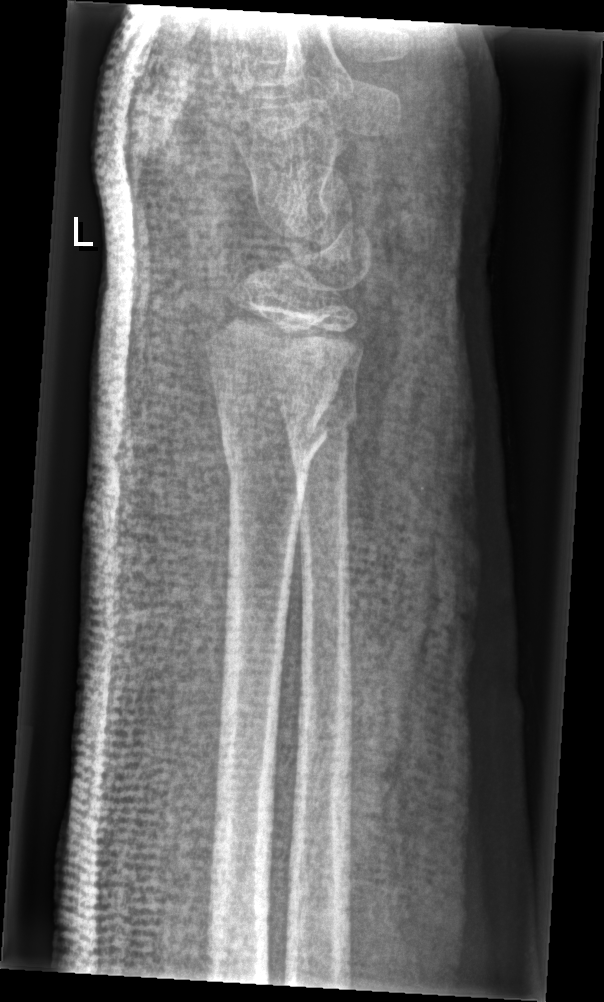

L wrist XR | lat view | imaged through cast:
• Pixel coordinates, top-left origin, xyxy.
• Bone fracture identified at (217, 389, 342, 484), (278, 392, 362, 440).
• AO code 23-M/3.1.